PA · L wrist XR · male, 14.9 yo —
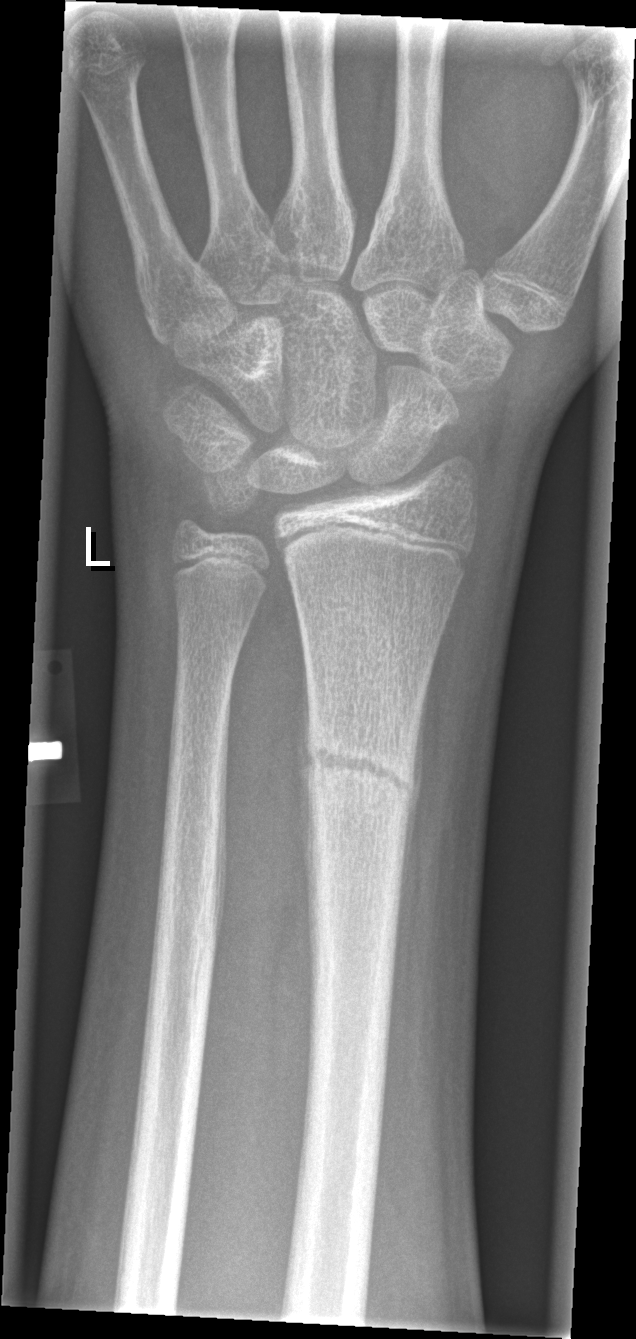
(pixel coordinates, top-left origin, xyxy)
periosteal new bone = 2 @ [x1=397, y1=667, x2=433, y2=954]; [x1=294, y1=648, x2=316, y2=911]
Fx = [x1=297, y1=722, x2=423, y2=815]